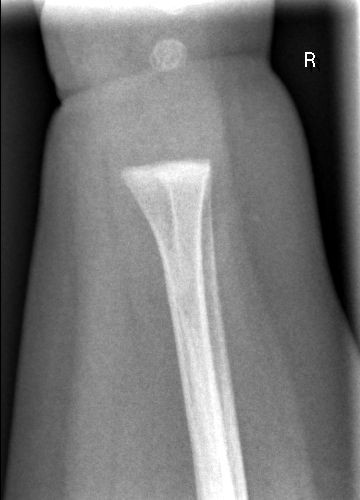

Rt pediatric wrist radiograph; lateral projection; pediatric patient (male, age 0.9); image 51.8 mm wide; 360 x 500 px.
No Fx annotated.